Lat; left wrist XR; 9.3-year-old boy. 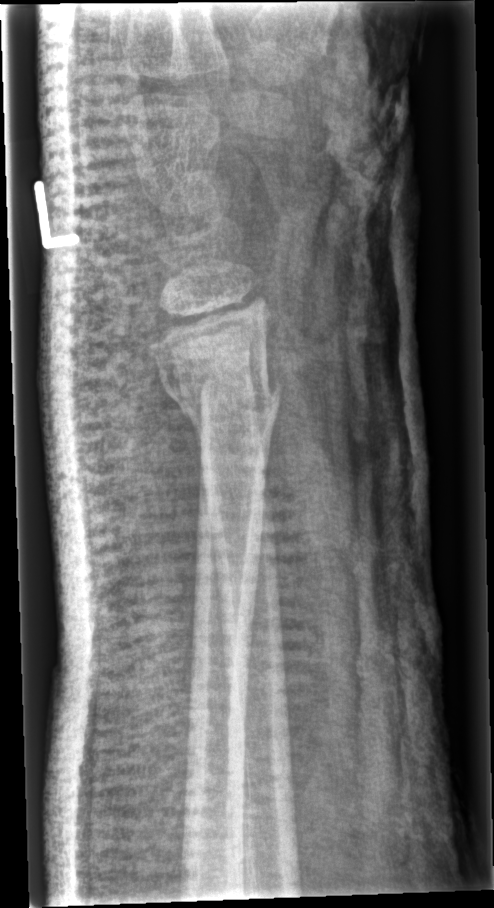 • Coordinates are [x1, y1, x2, y2] in image pixels.
• Fracture classified AO/OTA 23r-M/3.1; 23u-M/2.1.
• Bone fracture: (left=159, top=364, right=285, bottom=439).